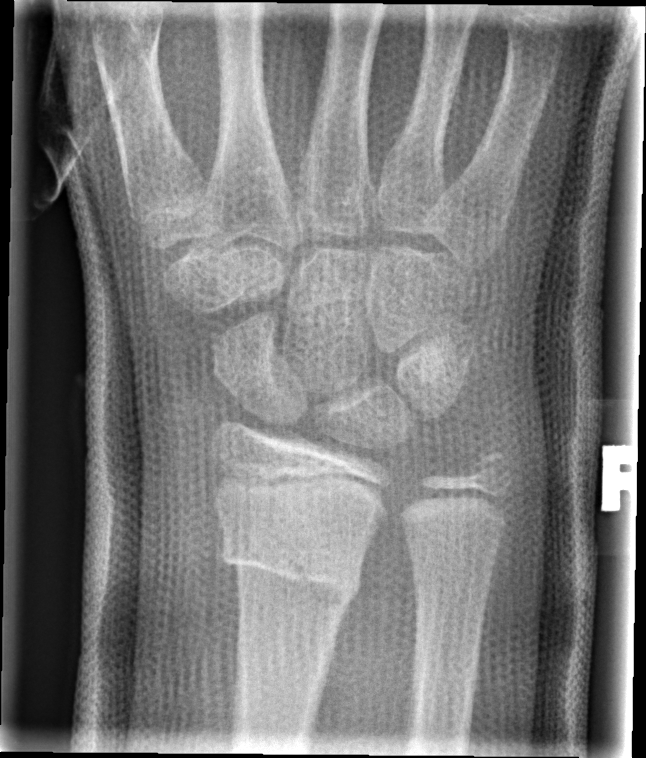

PA; right wrist pediatric wrist radiograph; follow-up; cast in situ; image size 646x758:
- Coordinates are [x1, y1, x2, y2] in image pixels.
- Two fractures at (left=219, top=525, right=366, bottom=611) (left=469, top=447, right=517, bottom=495).